Left wrist radiograph · PA projection · boy, 12.9 yo · follow-up — 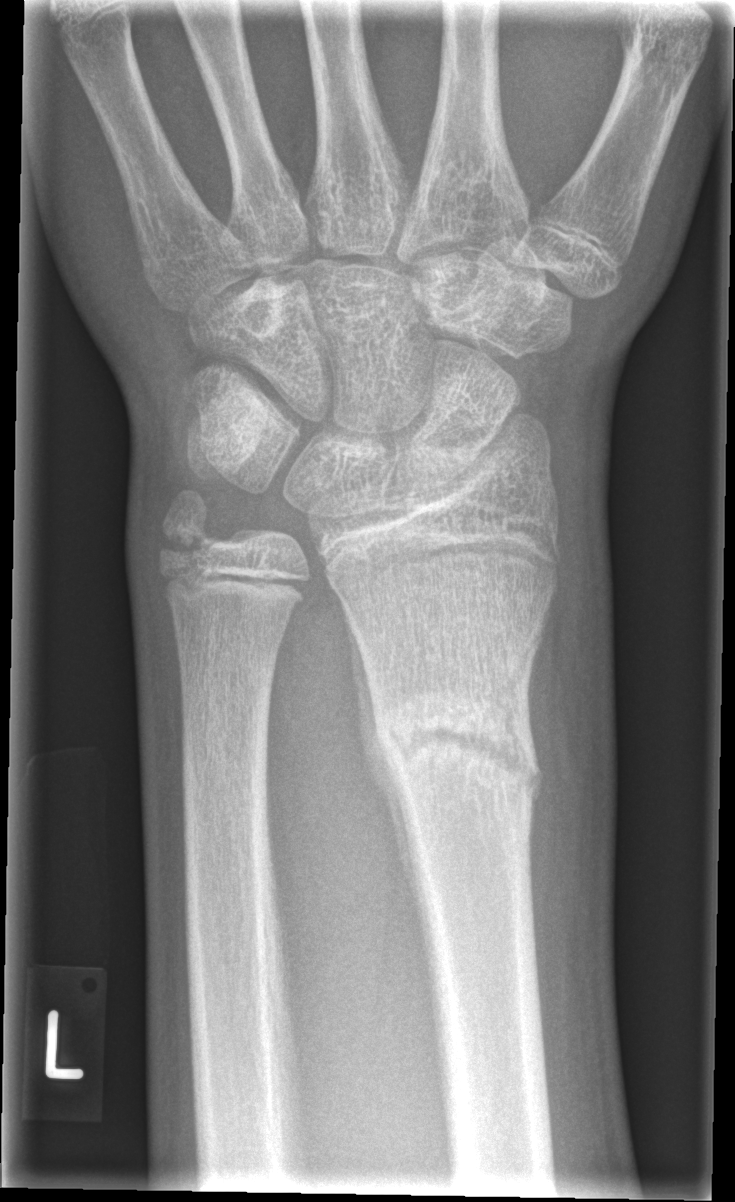
Fx — 369 684 547 817 | 155 484 215 565.
Periosteal reaction: 337 594 419 913.